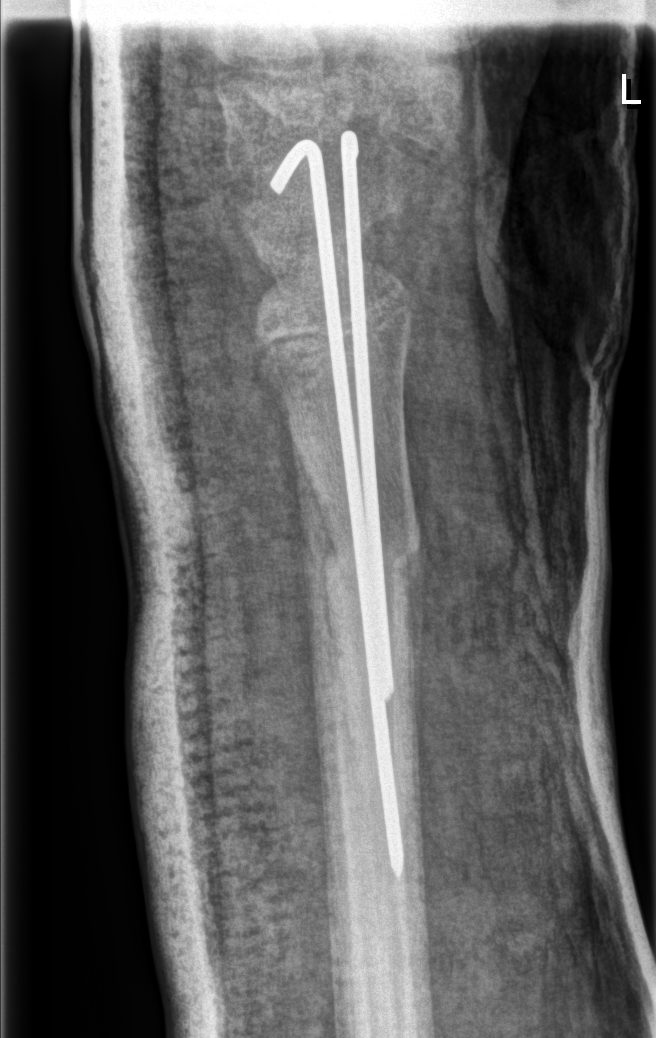
Left wrist pediatric wrist radiograph · lat view · 12.8-year-old male · imaged through cast · image width 94.5 mm
hardware = (left=268, top=127, right=409, bottom=885)
Fx = (left=318, top=524, right=429, bottom=590)